PA/AP projection; R wrist XR; 6.8y F

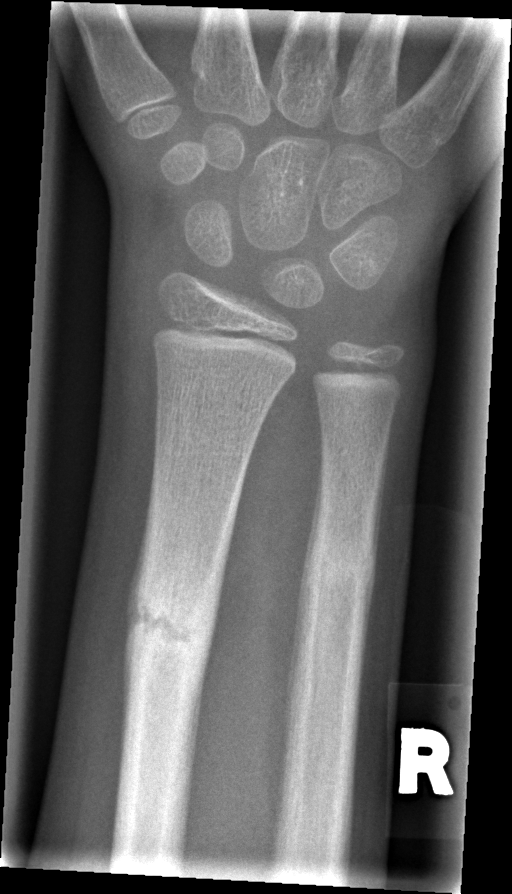 Q: AO code?
A: AO code 22-D/2.1
Q: Bone density?
A: Osteopenia
Q: Locate any periosteal reaction.
A: Periosteal reaction — 284 451 324 799
  120 479 155 758
  358 433 390 698
Q: Any fracture seen?
A: Fracture: 120 573 218 682; 296 536 382 609